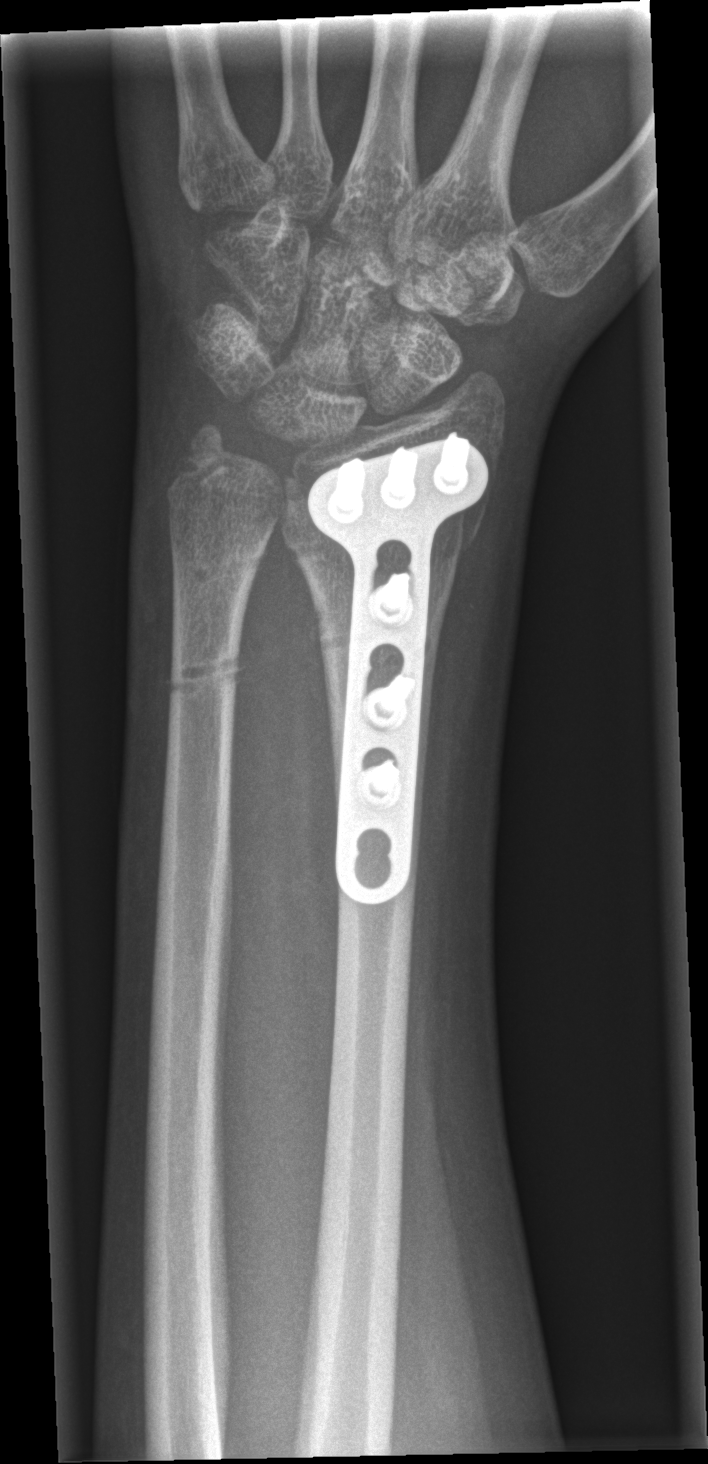 Frontal view | L wrist XR | 15.4-year-old female | follow-up study.
Pixel coordinates, top-left origin, xyxy. Osseous anomaly — [x1=168, y1=649, x2=249, y2=699]. Fracture: [x1=274, y1=482, x2=494, y2=552], [x1=161, y1=414, x2=246, y2=492]. One hardware at [x1=285, y1=434, x2=481, y2=913].